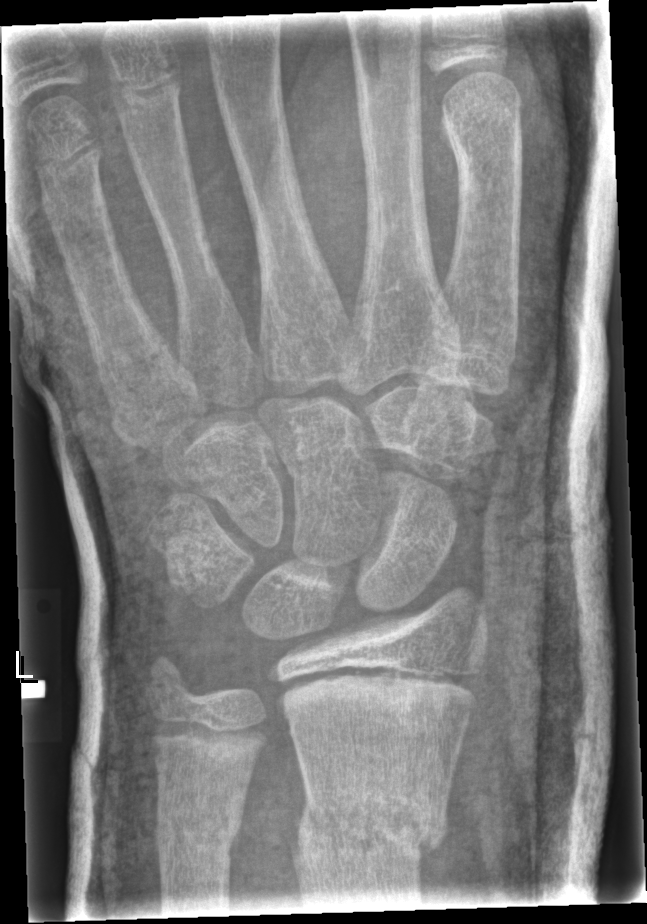

AP view; L wrist radiograph; pediatric patient (male, age 12.8); cast present —
(coordinates are [x1, y1, x2, y2] in image pixels)
AO/OTA: 23-M/3.1; 23u-E/7
bone fracture: [x1=280, y1=783, x2=451, y2=865]; [x1=150, y1=797, x2=242, y2=857]; [x1=139, y1=650, x2=205, y2=714]